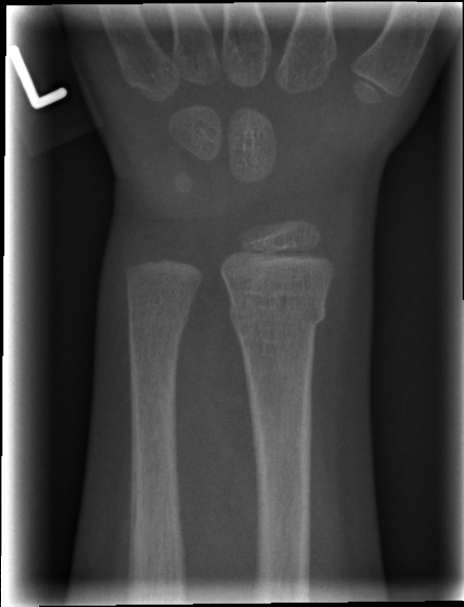 AP view; left wrist X-ray; index exam; 464x607
AO code 23r-M/3.1; 23u-M/2.1.
Fracture: (225, 288, 329, 335); (123, 298, 192, 342).